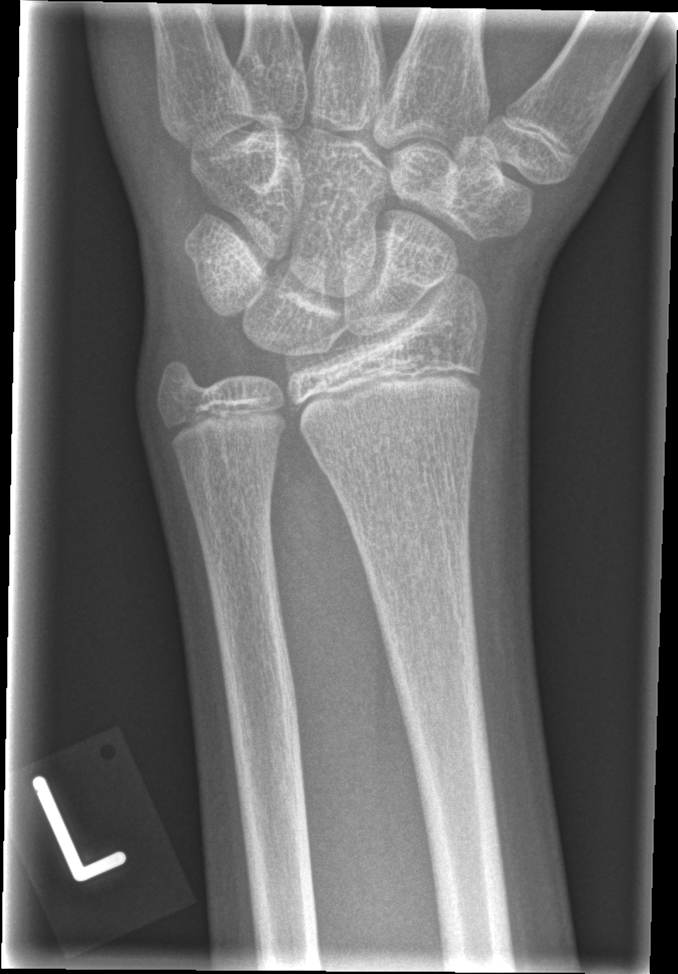
AP view | left wrist plain radiograph of the wrist | pediatric patient (female, age 12.8) | initial study | acquired on Siemens.
(bounding boxes in image-pixel xyxy)
Bone fracture = <313,402>-<484,478>